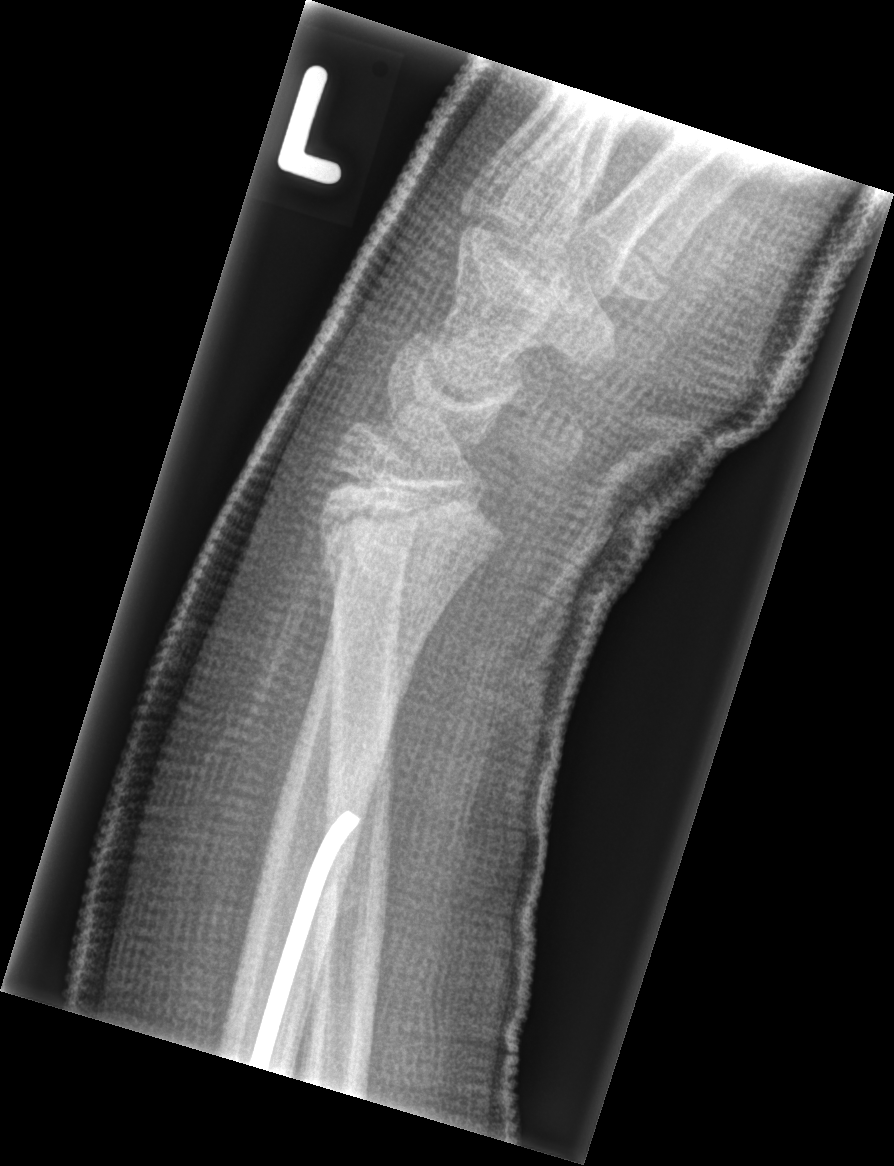 Lt plain radiograph of the wrist · lat projection · follow-up study · 894 x 1166 px:
Pixel coordinates, top-left origin, xyxy. Fracture classified AO/OTA 23r-E/2.1; 23u-M/2.1. Metallic hardware — <247,807>-<365,1073>. One bone fracture at <313,464>-<512,606>.